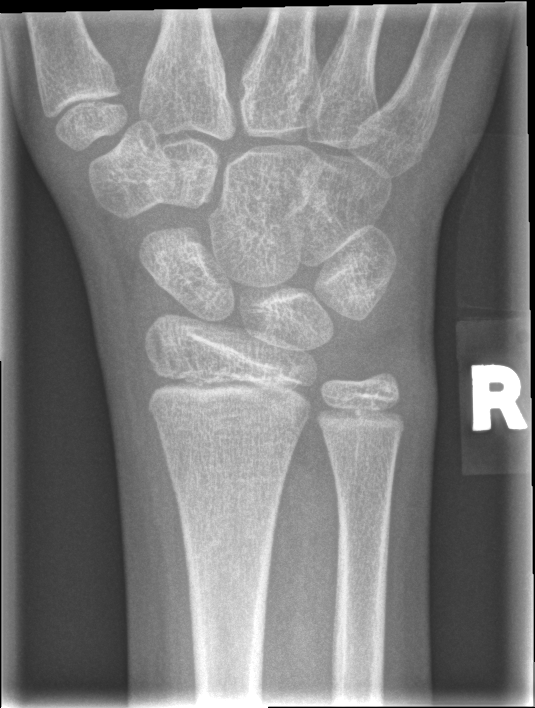

Right wrist radiograph; frontal view; age 10.5 y, female; initial study
No fracture annotation.